Lat, right wrist XR, age 11.8 y, girl, acquired on Siemens, 604x1230 —
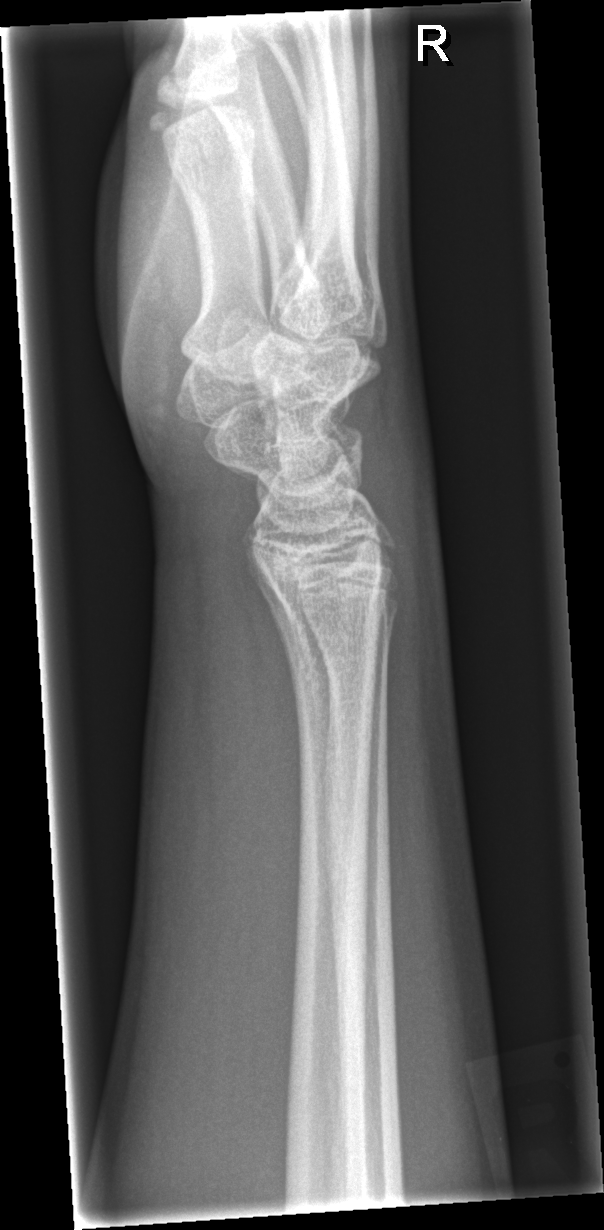
* No fracture labeled.